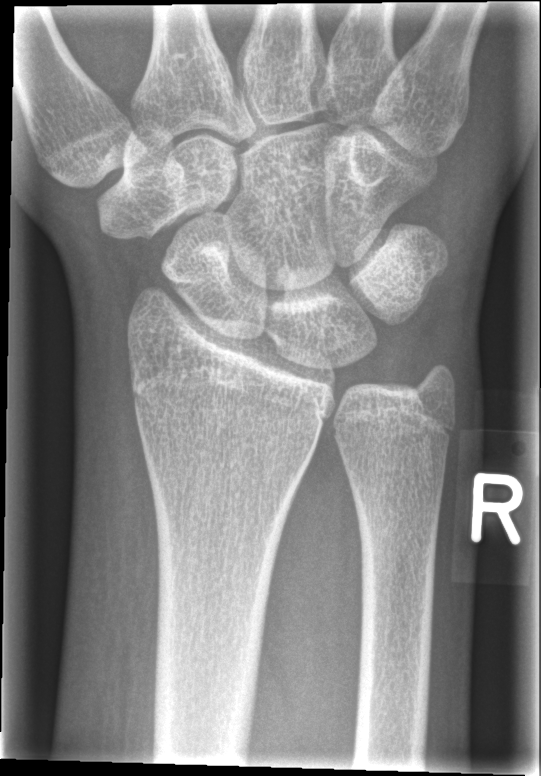
PA/AP; R wrist radiograph; pediatric patient (female, age 15.9); initial study:
bone fracture = none labeled